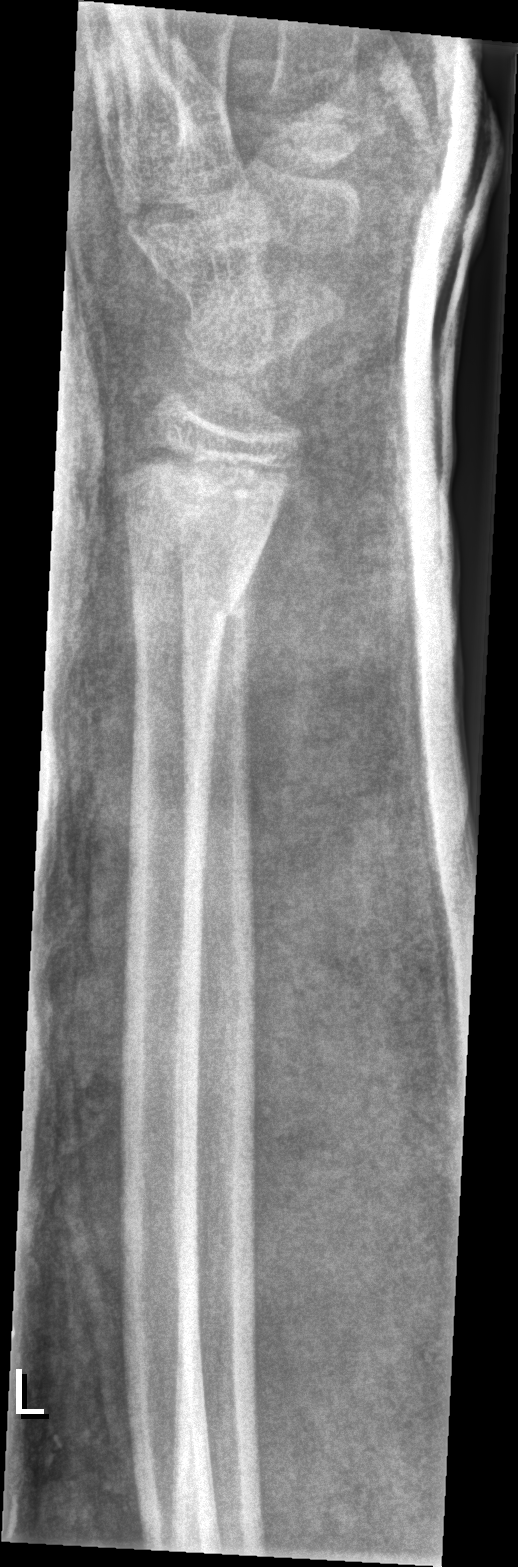 Lateral view | left wrist pediatric wrist radiograph | cast in situ.
Q: Is there a fracture?
A: Fx: 118,530,253,643
Q: What is the AO/OTA classification?
A: Fracture classified AO/OTA 23r-M/3.1